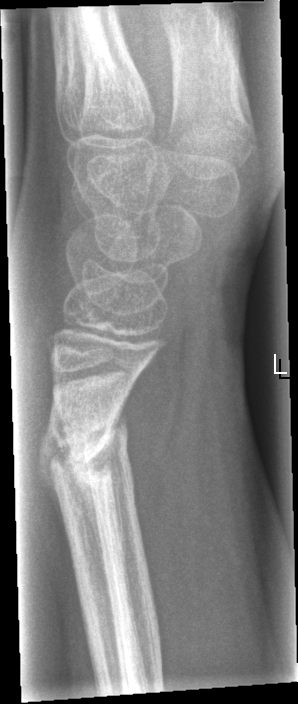

L pediatric wrist radiograph · lat · subsequent exam · Siemens:
Q: Is there a fracture?
A: One fracture at (46, 405, 130, 481)
Q: Is there osteopenia?
A: Osteopenic
Q: Locate any periosteal reaction.
A: Periosteal thickening — (38, 431, 54, 491)